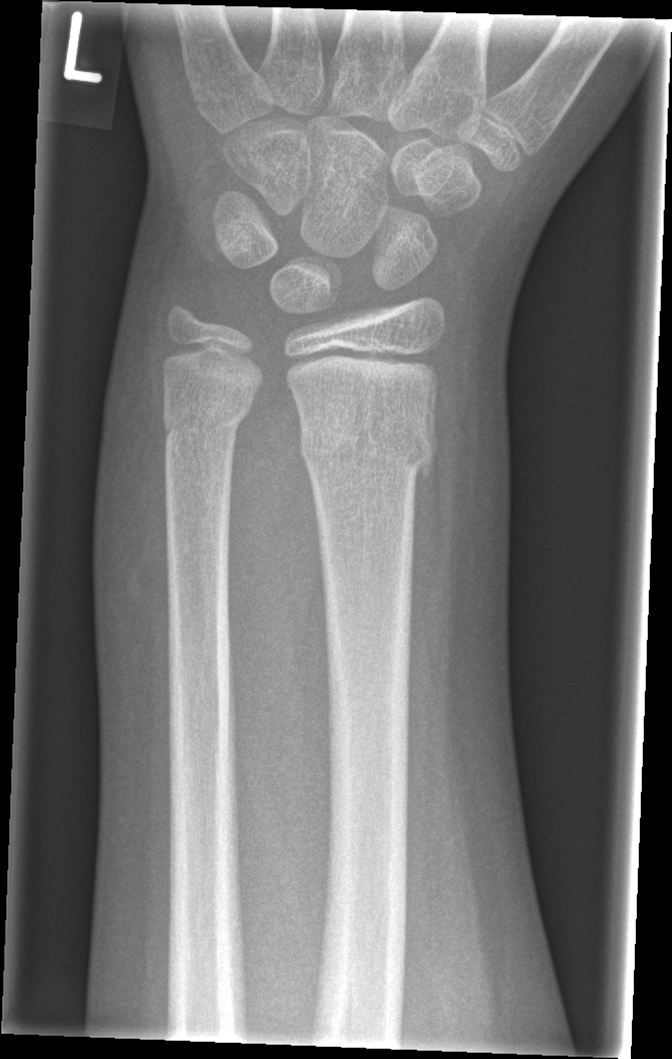
AP view, Lt wrist plain film, 8.7-year-old female, presentation radiograph:
FINDINGS — AO/OTA classification: 23-M/2.1. Two fractures at <297,400>-<438,484>; <160,399>-<252,452>.